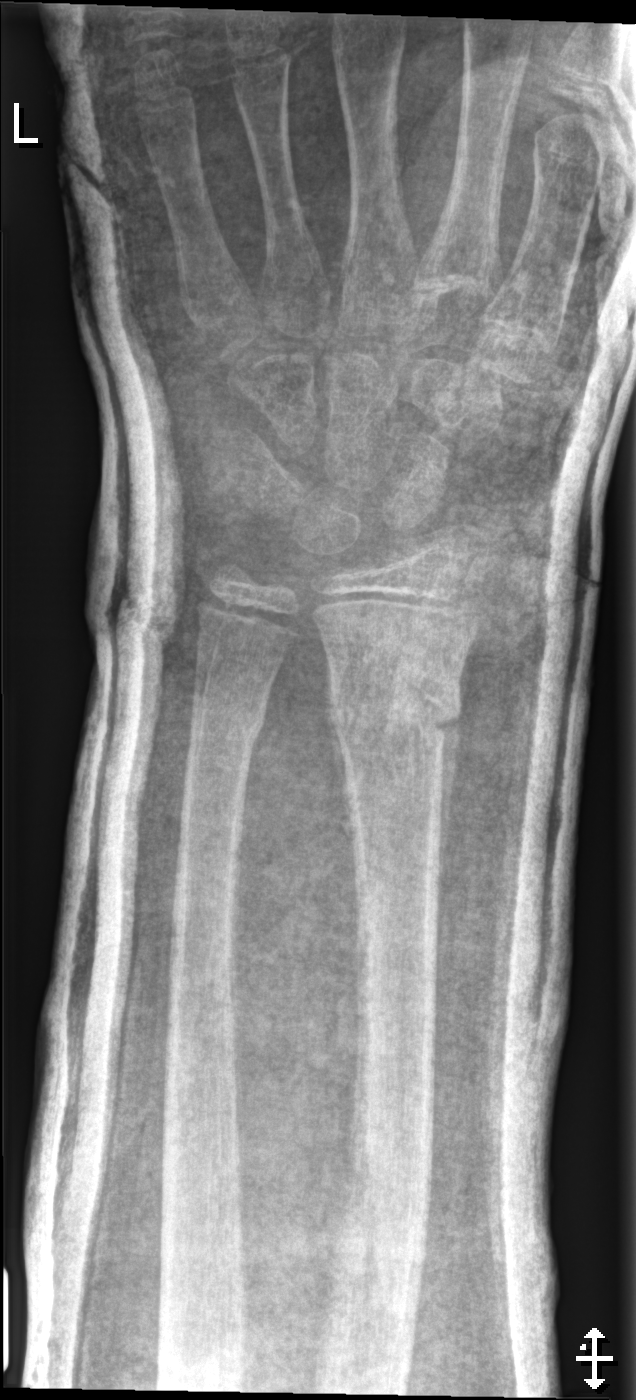
AP, left wrist radiograph, follow-up, imaged through cast.
- Bounding boxes in image-pixel xyxy.
- Fx — [325, 670, 466, 756] [185, 687, 271, 749].
- Periosteal new bone identified at [324, 652, 355, 867], [435, 716, 462, 924].